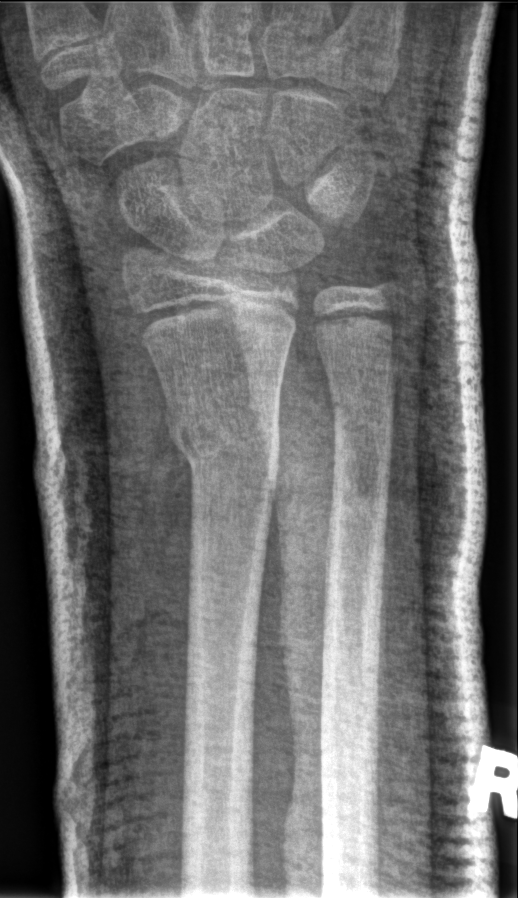
AP projection · Rt wrist plain film · 11-year-old female · cast in situ:
• Pixel coordinates, top-left origin, xyxy.
• Fx — 161,389,285,514; 326,379,397,454.
• Fracture classified AO/OTA 23r-M/3.1; 23u-M/2.1.